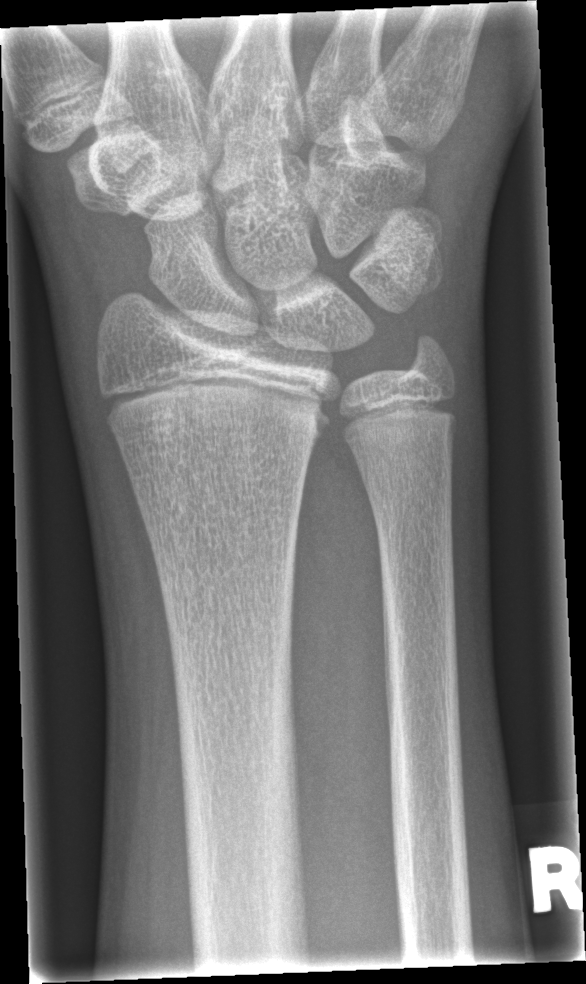

Posteroanterior projection, R wrist XR, age 14.2 y, male —
FINDINGS: No Fx annotated.